R wrist XR; AP view; imaged through cast. 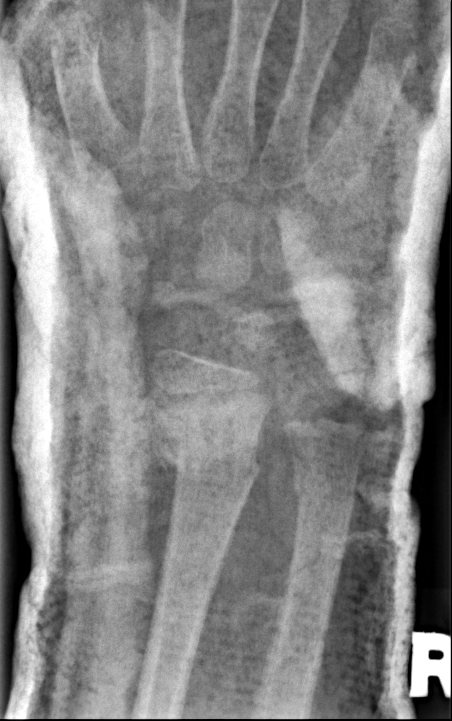
AO/OTA = 23-M/3.1
Fracture = 2 @ [154, 436, 262, 484] [289, 472, 360, 511]